Rt wrist radiograph; lateral; 10.7y F; acquired on Siemens: 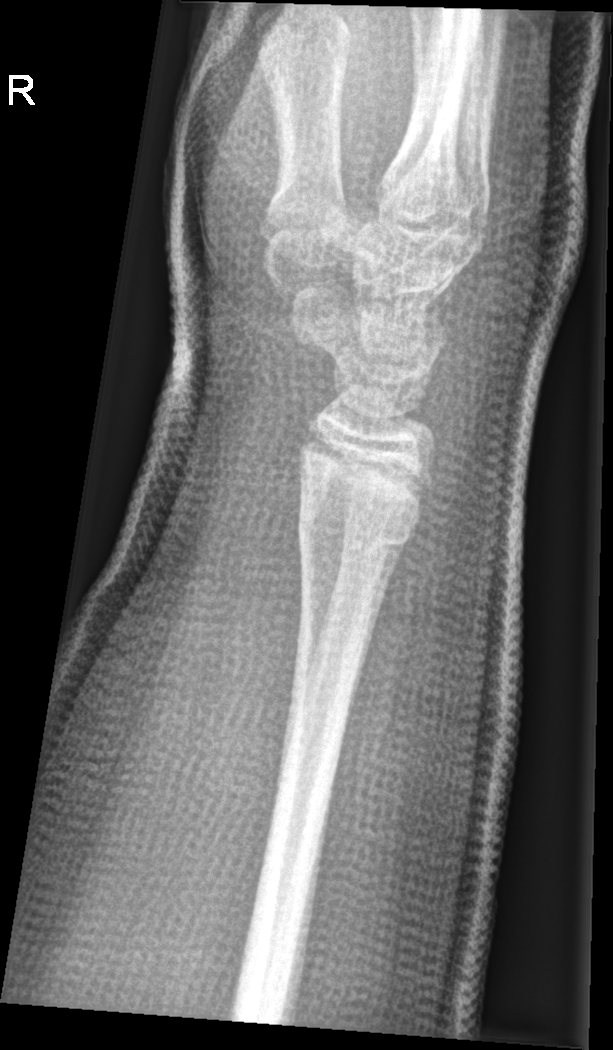
(pixel coordinates, top-left origin, xyxy)
Fx: 1 @ bbox(291, 501, 423, 571)